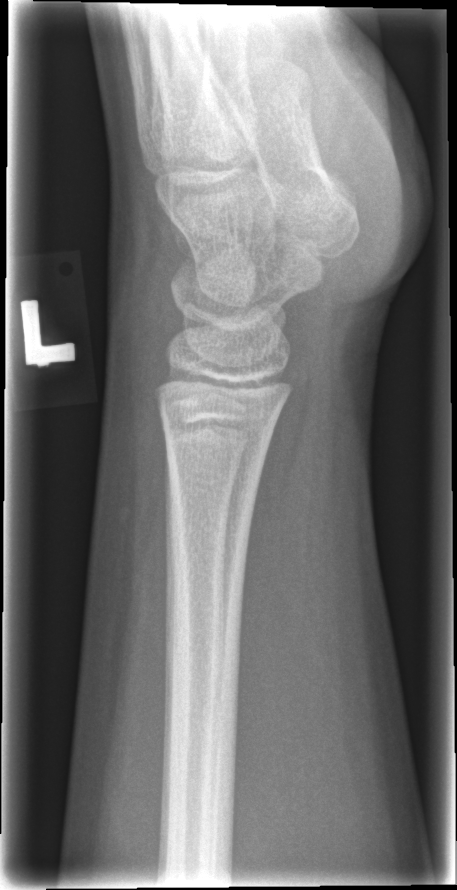

Lt wrist XR; lateral projection; male, 12.6 yo; index exam; image width 65.8 mm —
No fracture labeled.